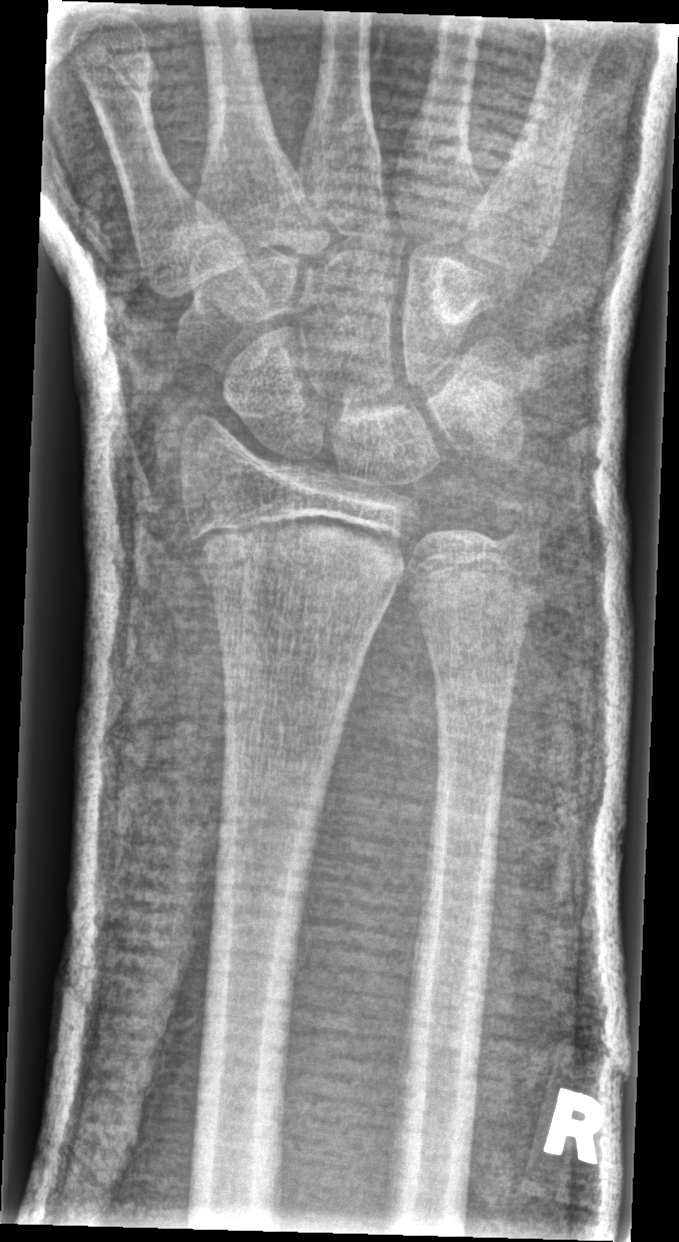

Frontal projection; right wrist plain film; image size 679x1242:
FINDINGS: AO/OTA classification: 23r-E/2.1; 23u-E/7. Bone fracture identified at [x1=185, y1=523, x2=410, y2=596]; [x1=482, y1=486, x2=553, y2=571].